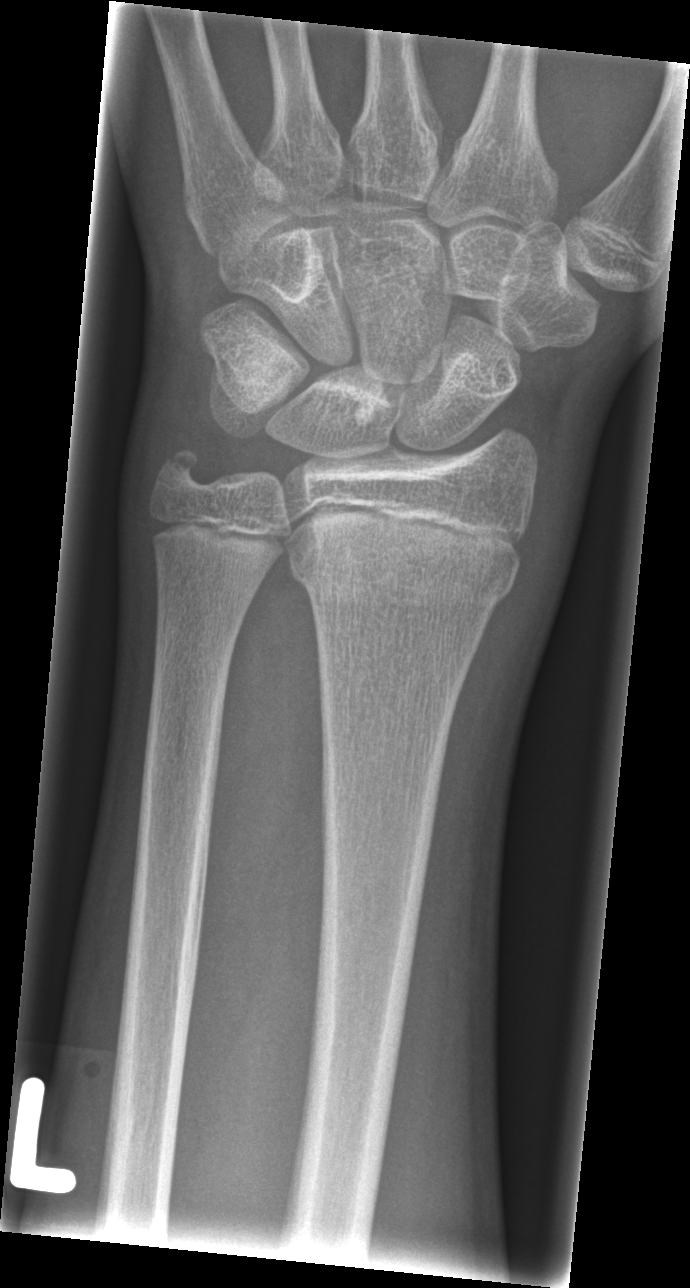

L wrist X-ray · posteroanterior · 14.7y M
Bone fracture = 2 @ 279,519,522,619; 149,436,211,499
AO/OTA = 23r-E/2.1; 23u-E/7